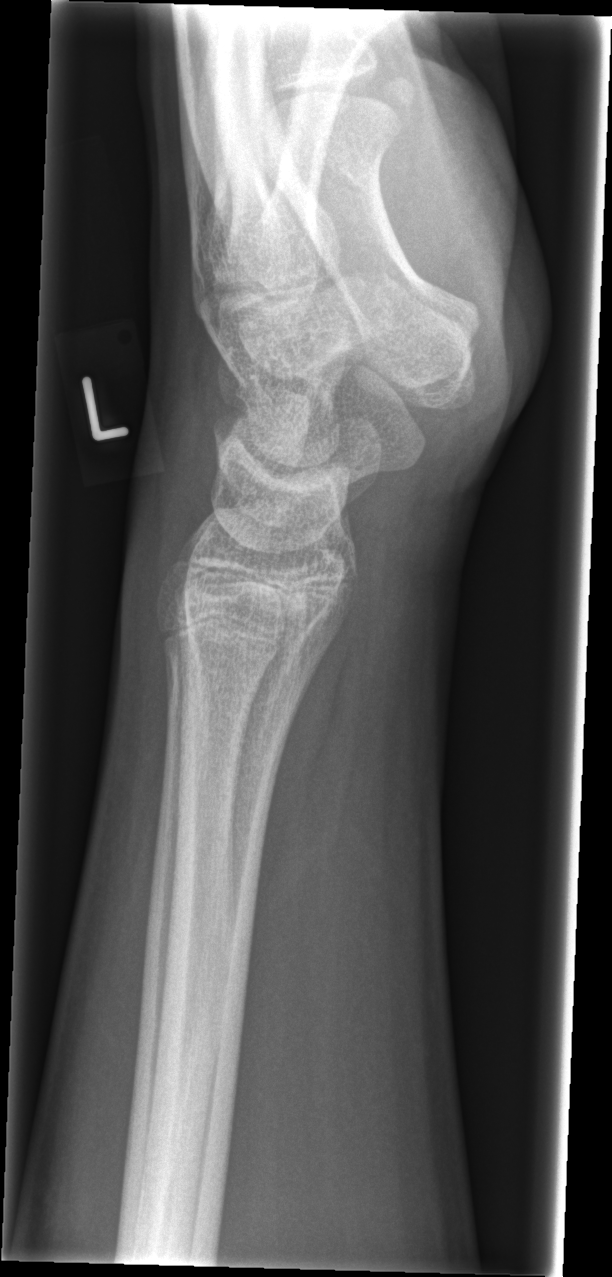

Left wrist X-ray; lateral projection; 88.1 mm image width —
{"fracture": "none labeled"}